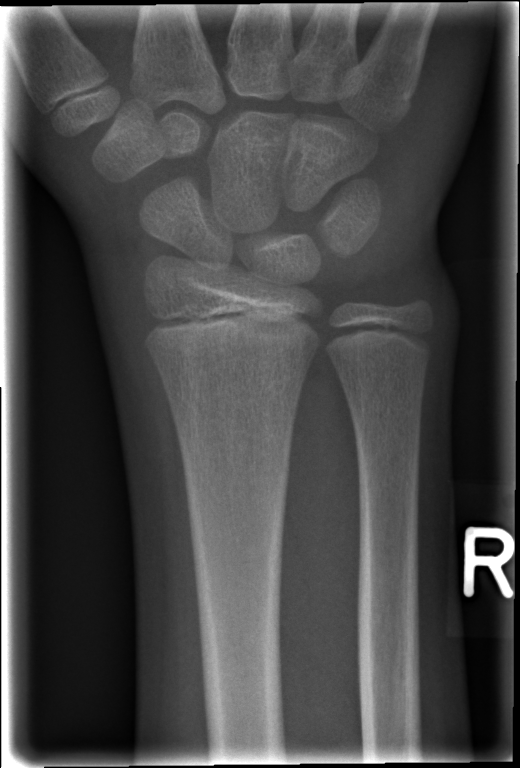

Frontal projection; Rt pediatric wrist radiograph; age 9.1 y, girl
{"fracture": "none labeled"}